L pediatric wrist radiograph · AP projection · age 11.5 y, girl · acquired on Siemens: 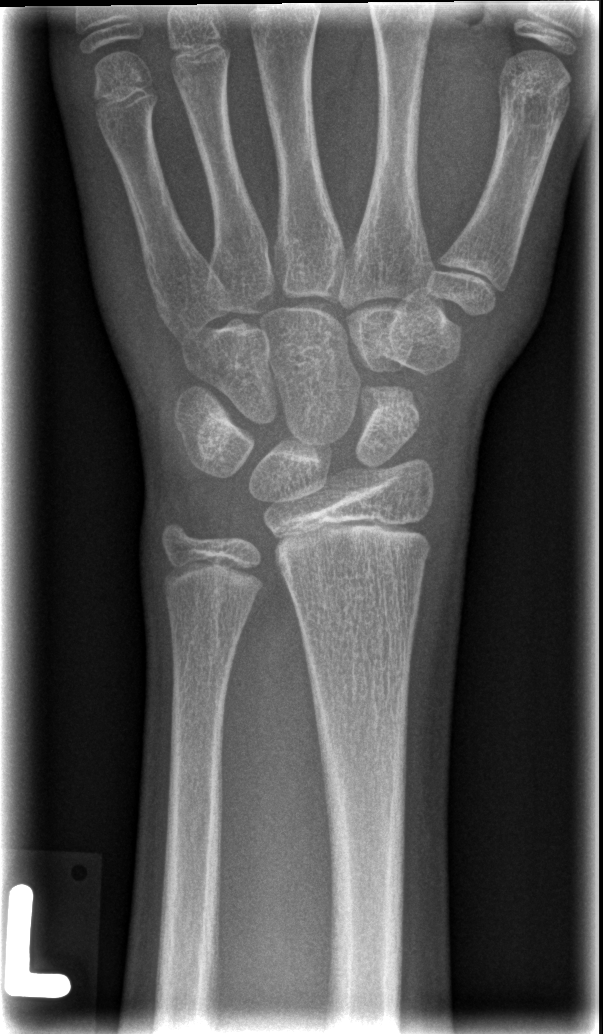

* No fracture annotation.